PA/AP view; right plain radiograph of the wrist; imaged through cast; 645 by 1168 pixels: 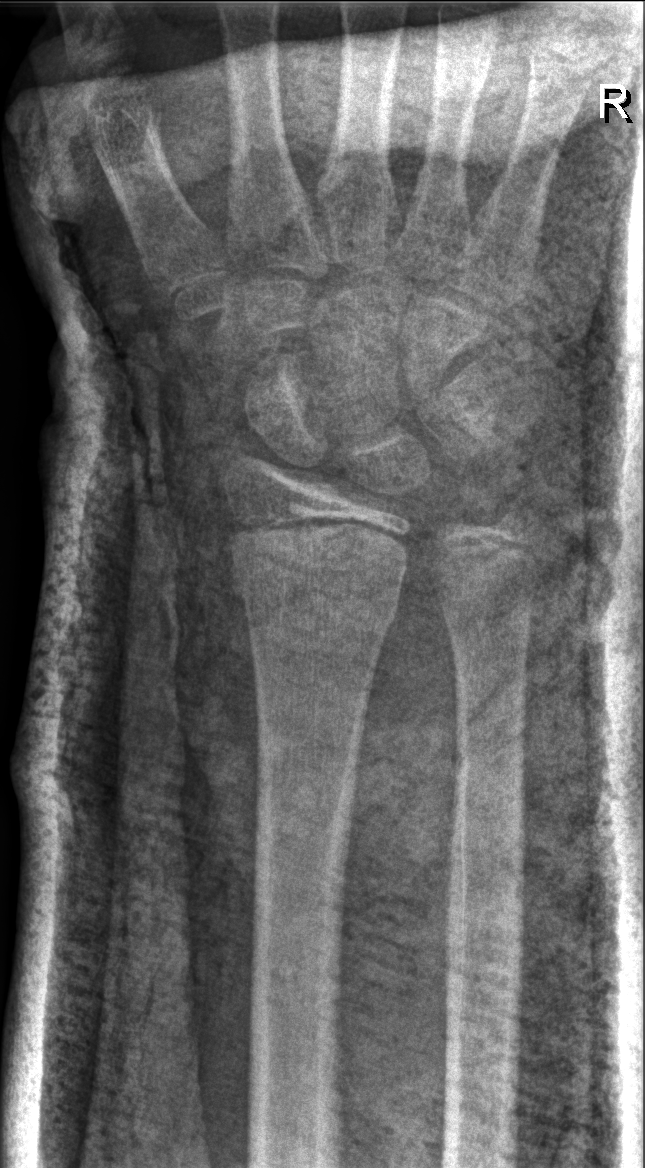
AO code 23r-E/2.1; 23u-E/7. One fracture at [x1=220, y1=513, x2=413, y2=631].